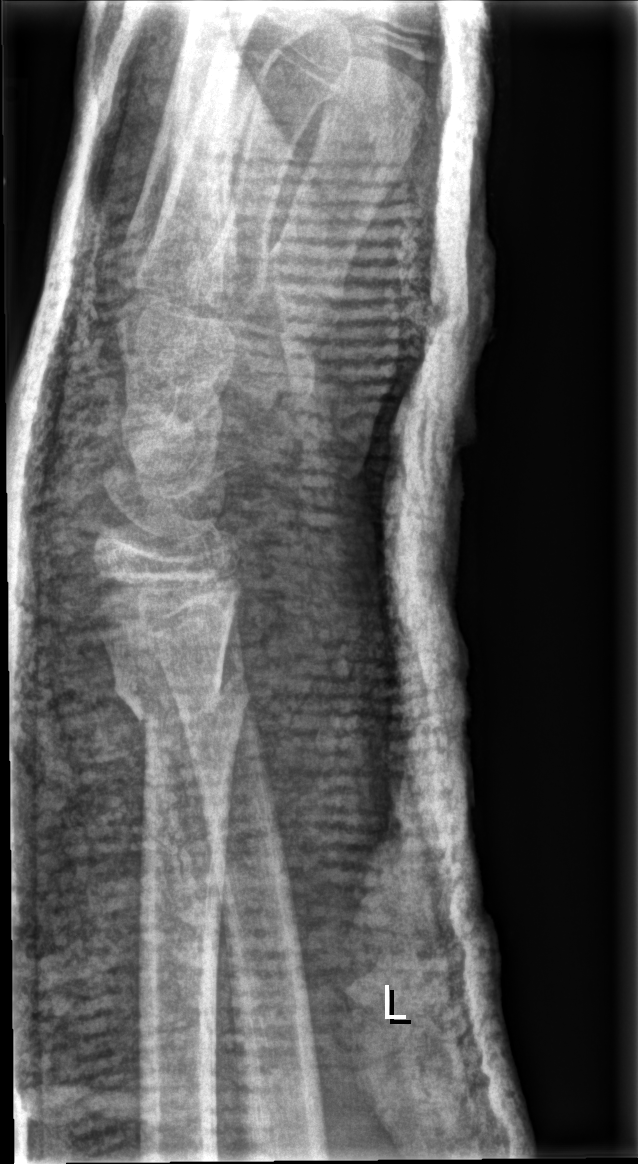

Lateral view · left wrist XR · pediatric patient (boy, age 13) · in cast · acquired on Siemens:
(pixel coordinates, top-left origin, xyxy)
AO/OTA: 23r-M/3.1; 23u-E/7
Fracture: 108 663 252 733